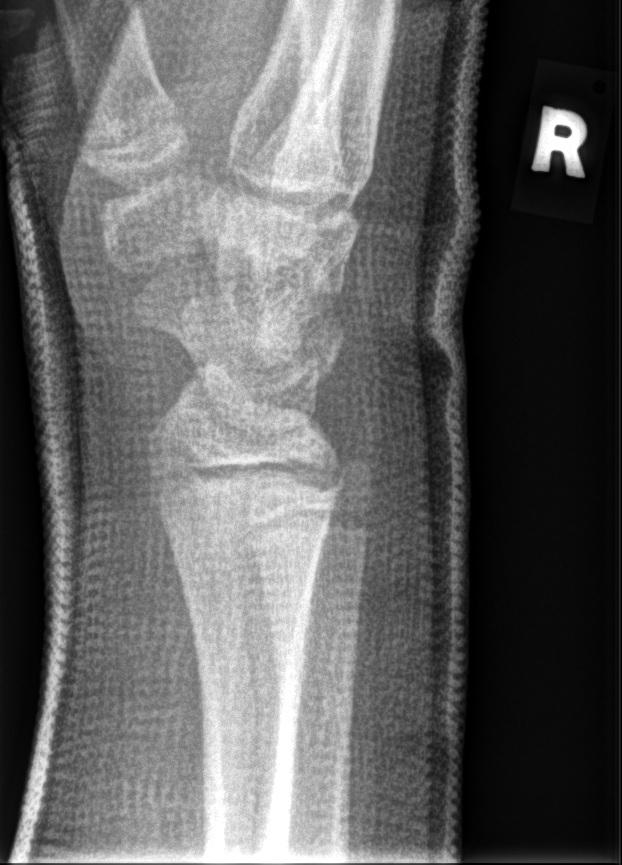

Right wrist XR · lat view · 13.3-year-old boy · in cast · 89.6 mm image width · 622x865
FINDINGS — No fracture bounding box.